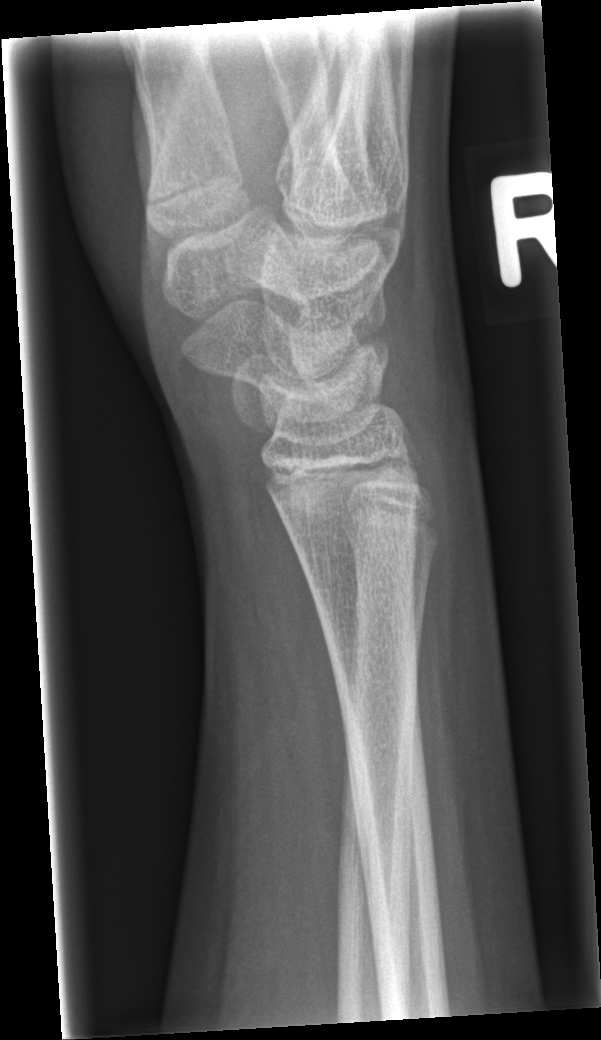

R wrist X-ray | lateral | pediatric patient (male, age 12) | image width 86.5 mm —
Q: Any fracture seen?
A: No fracture labeled